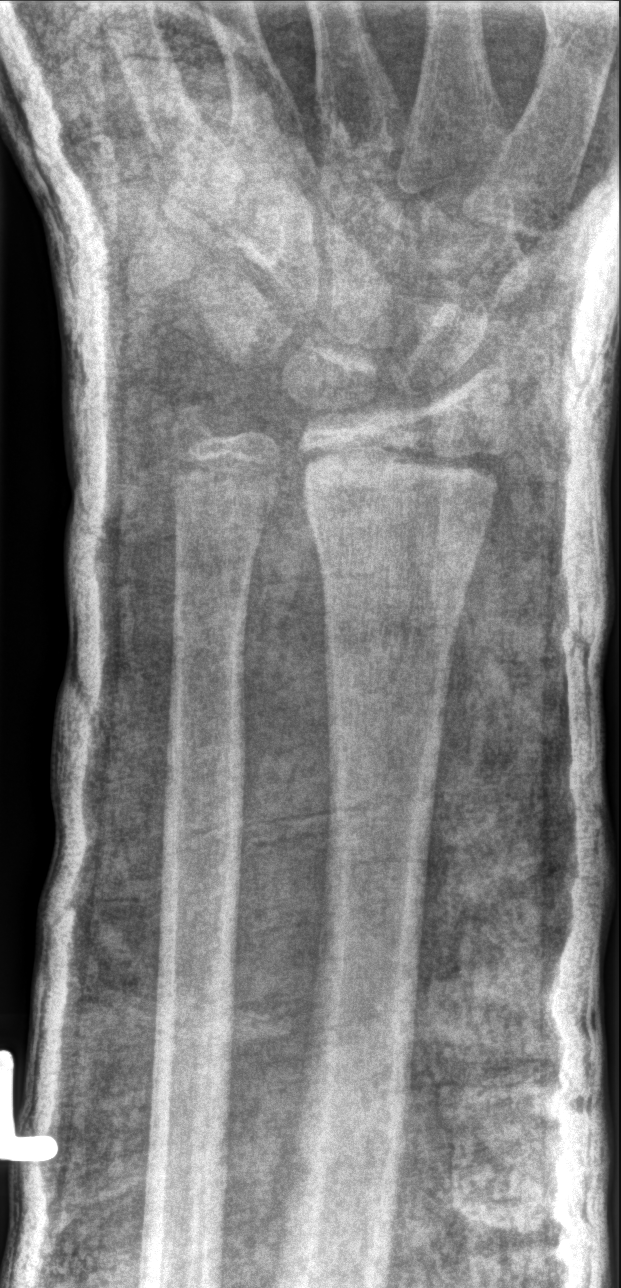 PA view; L wrist X-ray; male, 12.9 yo; image width 89.4 mm; 621x1288
FINDINGS: Fracture classified AO/OTA 23r-E/1; 23u-E/7. Fracture — 304,440,507,508.